Lt wrist radiograph, lat projection —
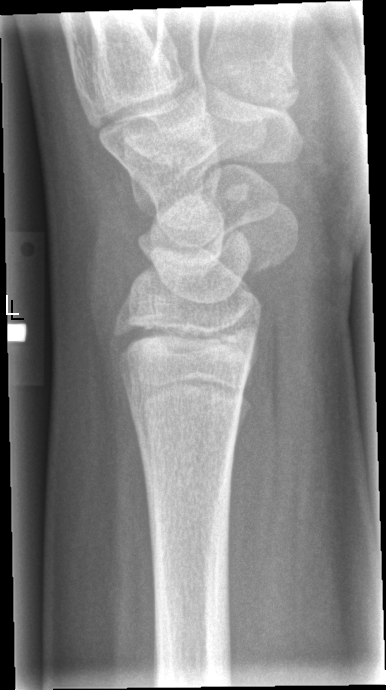 {
  "fracture": "none labeled"
}